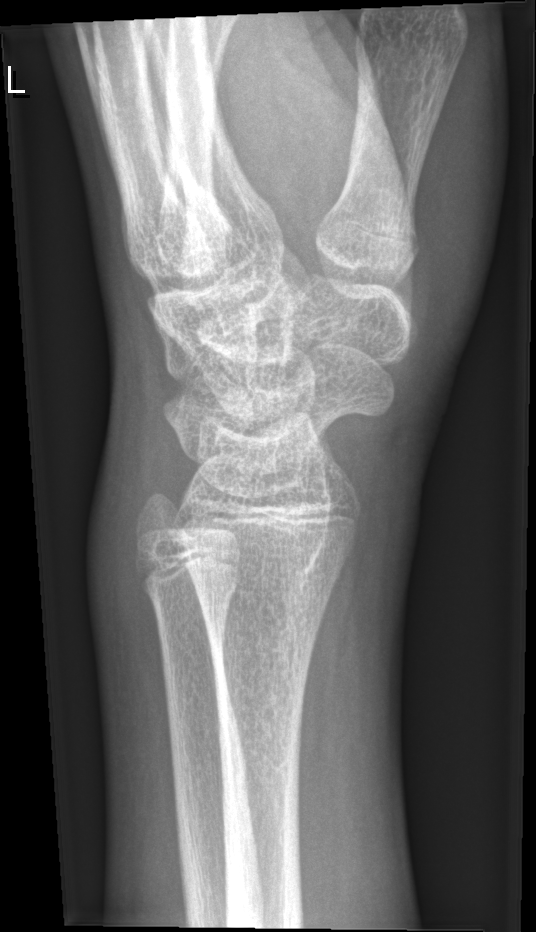

Left wrist plain film | lateral view | age 15.2 y, boy | Siemens | 536x932.
Bone fracture = none labeled